Lateral view | Rt plain radiograph of the wrist | age 11.5 y, boy | follow-up: 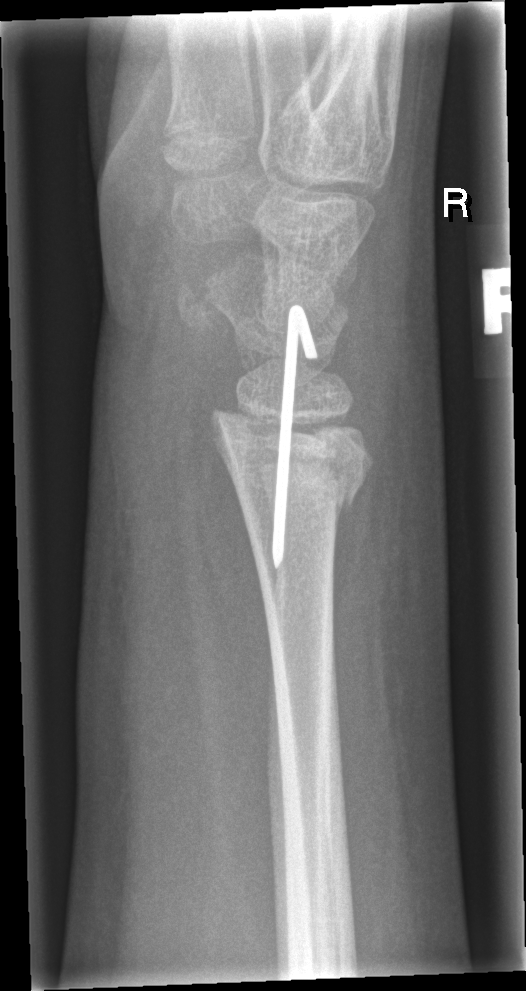

Q: Any soft-tissue swelling?
A: Soft-tissue swelling: (left=323, top=368, right=438, bottom=671)
Q: AO code?
A: Fracture classified AO/OTA 23r-E/2.1; 23u-E/7
Q: Is the pronator sign positive?
A: Pronator sign identified at (left=166, top=389, right=281, bottom=740)
Q: Locate any fractures.
A: Fx — (left=205, top=408, right=377, bottom=515)
Q: Any metal present?
A: Metal identified at (left=272, top=305, right=319, bottom=569)